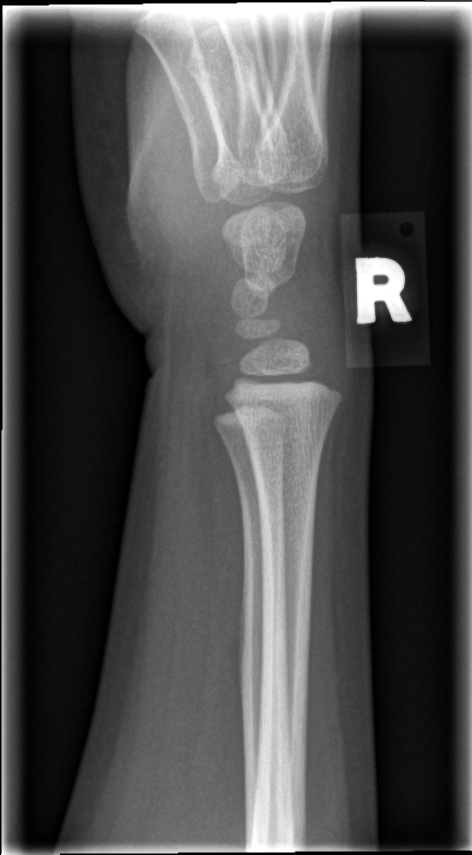 R wrist radiograph | lat view | 5.3-year-old girl | initial study.
Q: Locate any fractures.
A: No fracture annotation